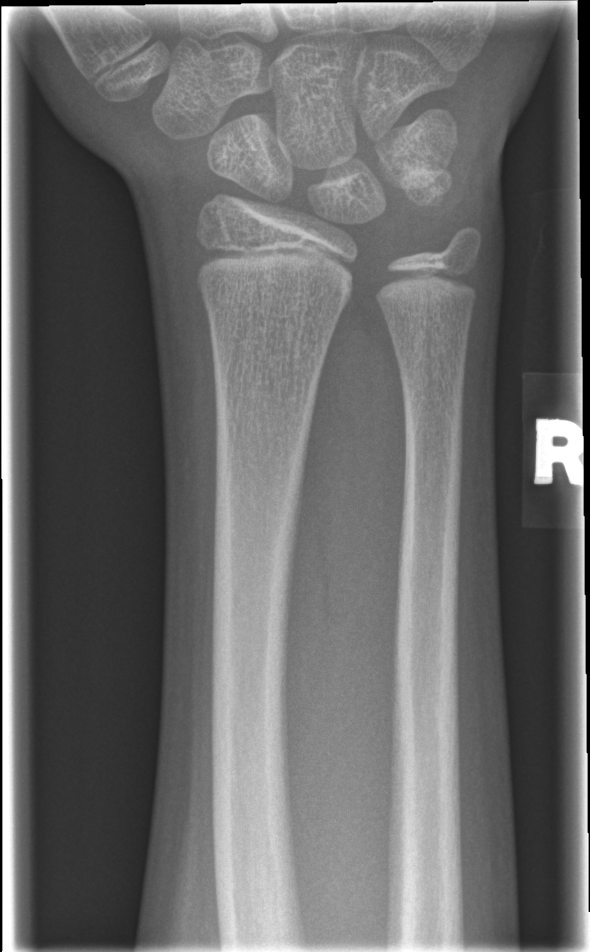

R wrist radiograph; PA; age 10.9 y, female:
FINDINGS — No fracture bounding box.